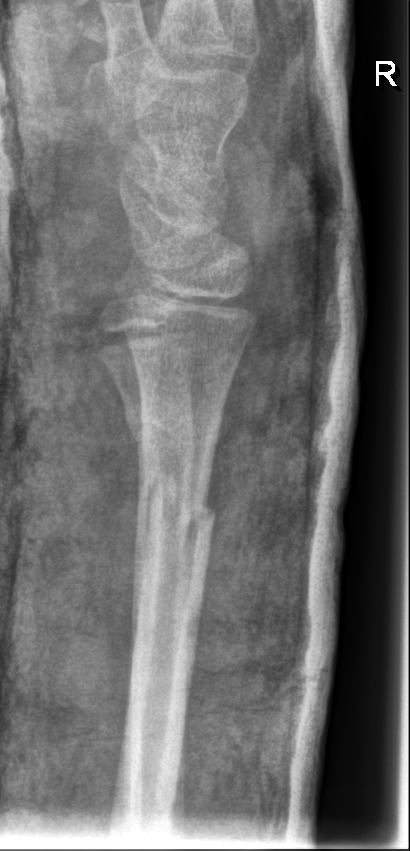

Right wrist radiograph; lat projection; male, 11 yo; cast in situ.
Bone fractures — (left=131, top=469, right=218, bottom=545); (left=121, top=397, right=201, bottom=471).